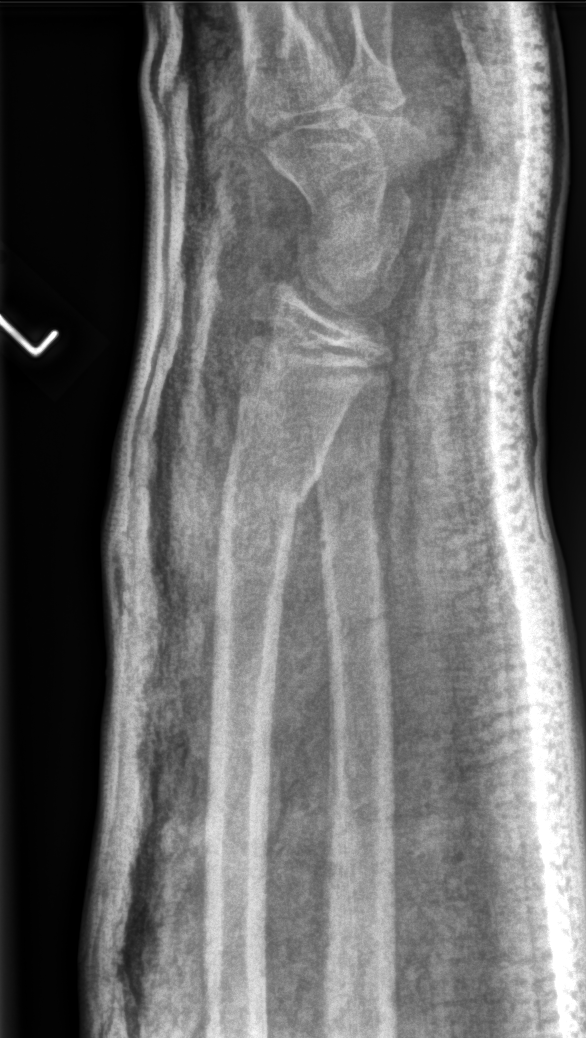
L wrist radiograph | lat view | female, 11.2 yo | acquired on Siemens —
• AO/OTA classification: 23-M/2.1.
• Fracture identified at 218 467 323 523; 315 433 385 485.